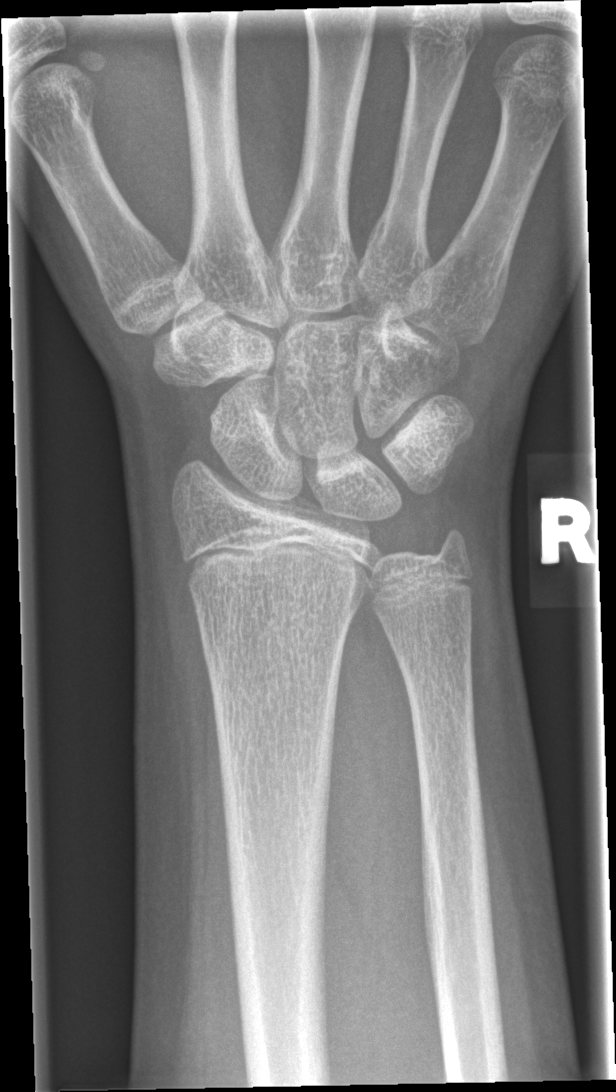 Rt wrist X-ray · frontal view · detector: Siemens:
No fracture annotation.